Lat view · R wrist XR · in cast · image 78.2 mm wide: 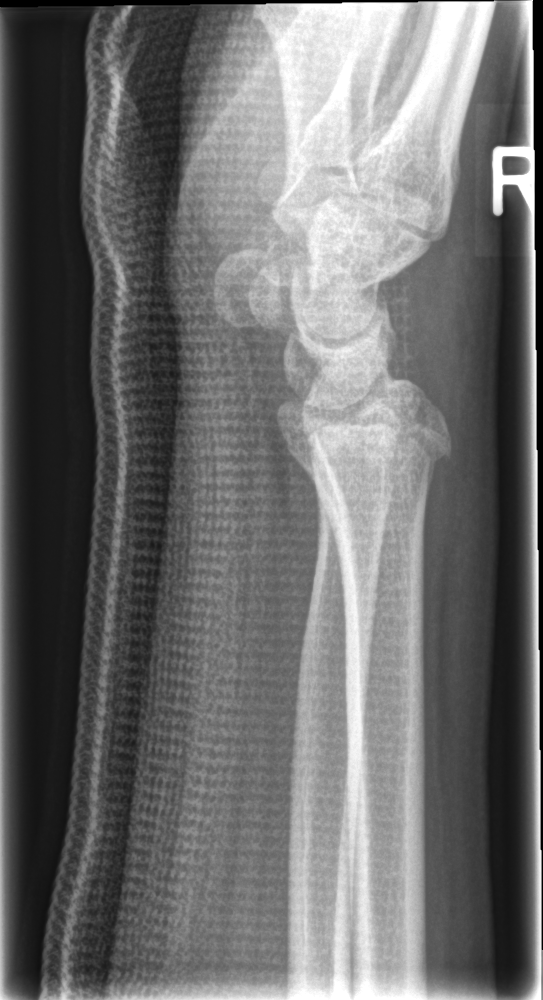

FINDINGS — Fracture identified at [x1=275, y1=410, x2=456, y2=492]. AO code 23r-M/3.1; 23u-E/7.